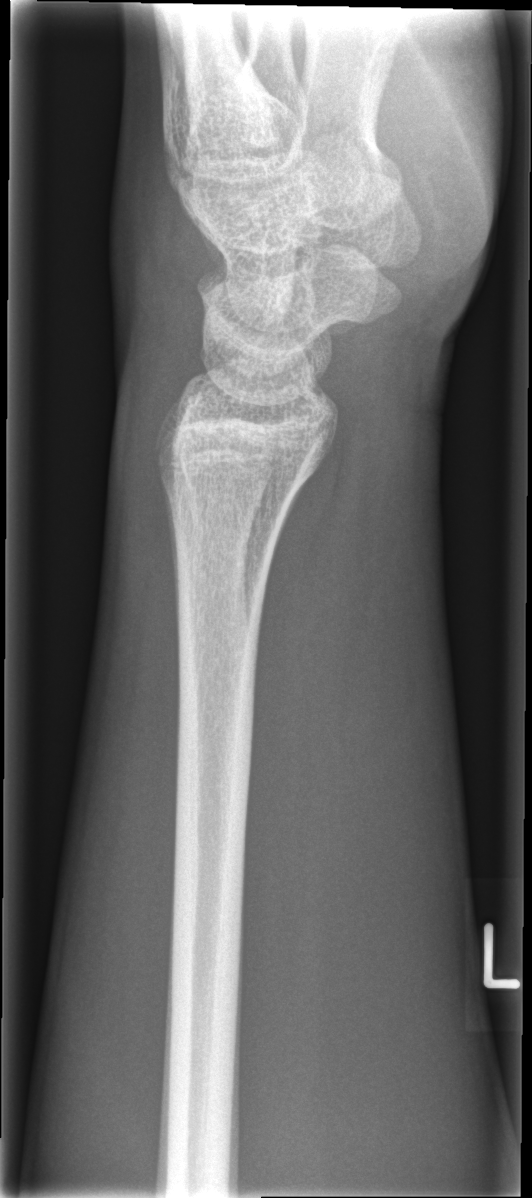

Lat view · Lt wrist X-ray.
Fracture: none labeled.